PA; L plain radiograph of the wrist; age 9.6 y, female; presentation radiograph; image size 498x856: 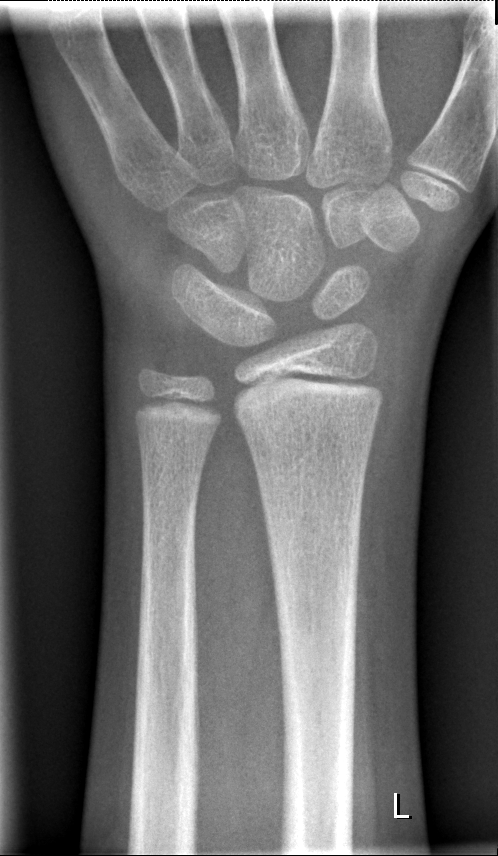 Findings: Fracture classified AO/OTA 23r-M/2.1. Fx: present but not clearly seen in this view.